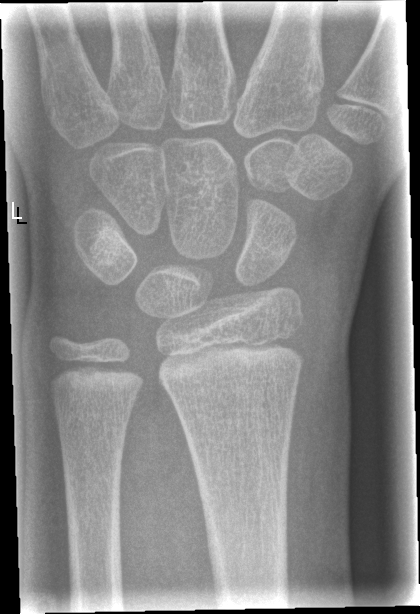

AP · left pediatric wrist radiograph · pediatric patient (female, age 6.9) · image 60.5 mm wide
fracture: none labeled